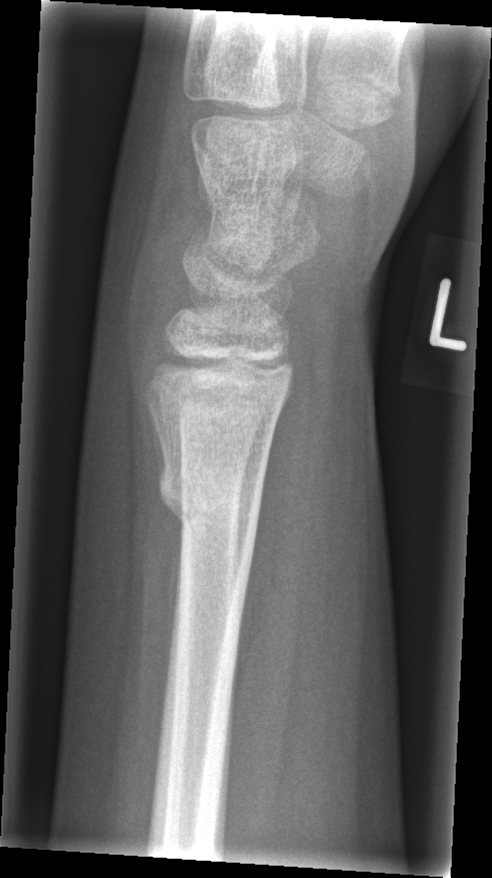 Left wrist XR · lateral view · follow-up.
FINDINGS: (coordinates are [x1, y1, x2, y2] in image pixels) One bone fracture at (155, 453, 266, 546).